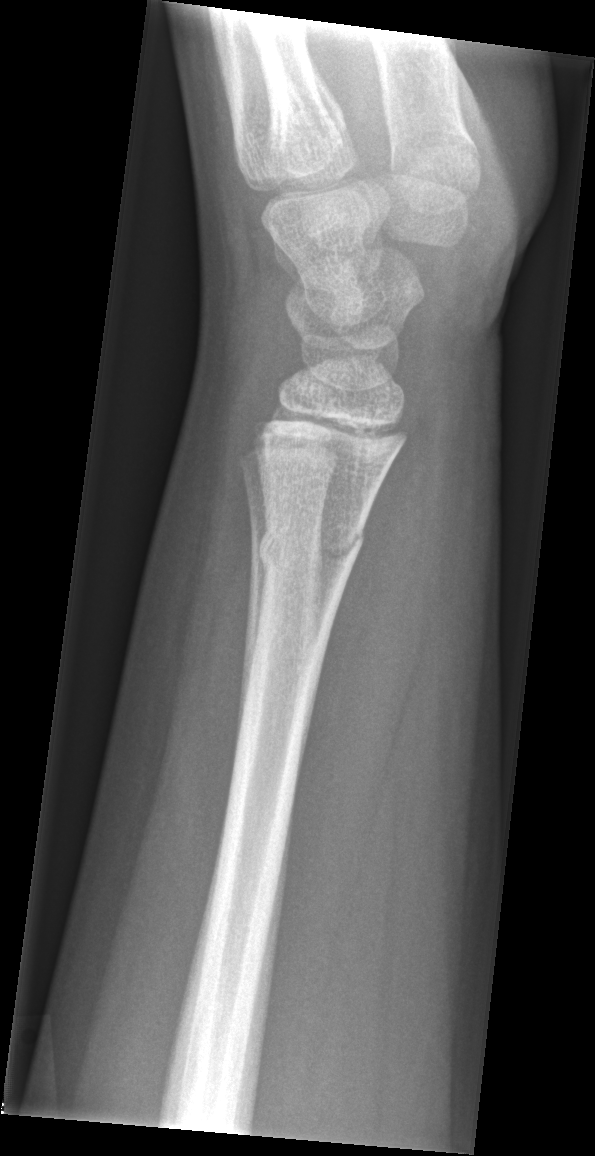 Lateral view | left wrist radiograph | pediatric patient (boy, age 9.8).
fracture: 1 @ [x1=255, y1=520, x2=366, y2=585]
pronator quadratus fat-pad sign: [x1=279, y1=393, x2=438, y2=886]